Right wrist radiograph · lateral view

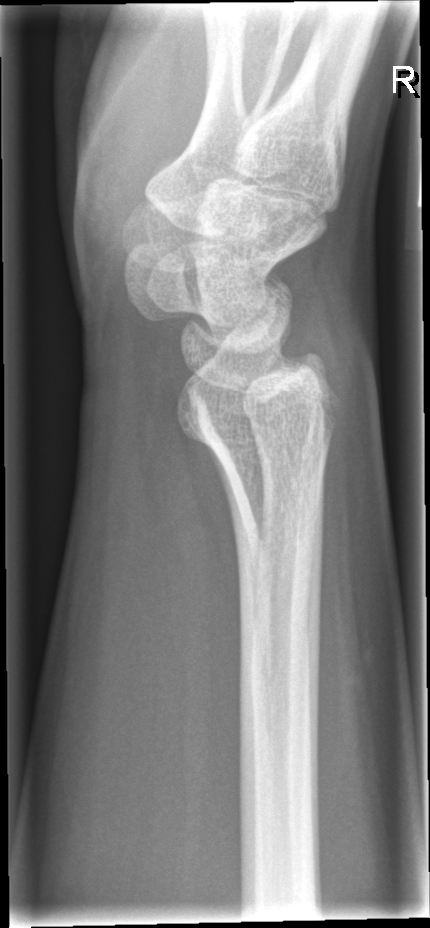

- Bounding boxes in image-pixel xyxy.
- One fracture at (left=174, top=348, right=349, bottom=453).
- One bone variant at (left=168, top=349, right=351, bottom=472).